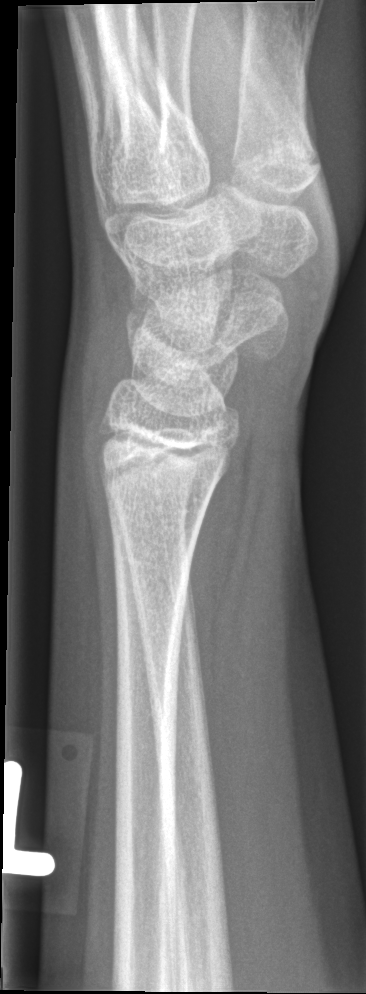 Lateral · L plain radiograph of the wrist · girl, 11.7 yo · 52.7 mm image width.
Findings: Fracture: none labeled.